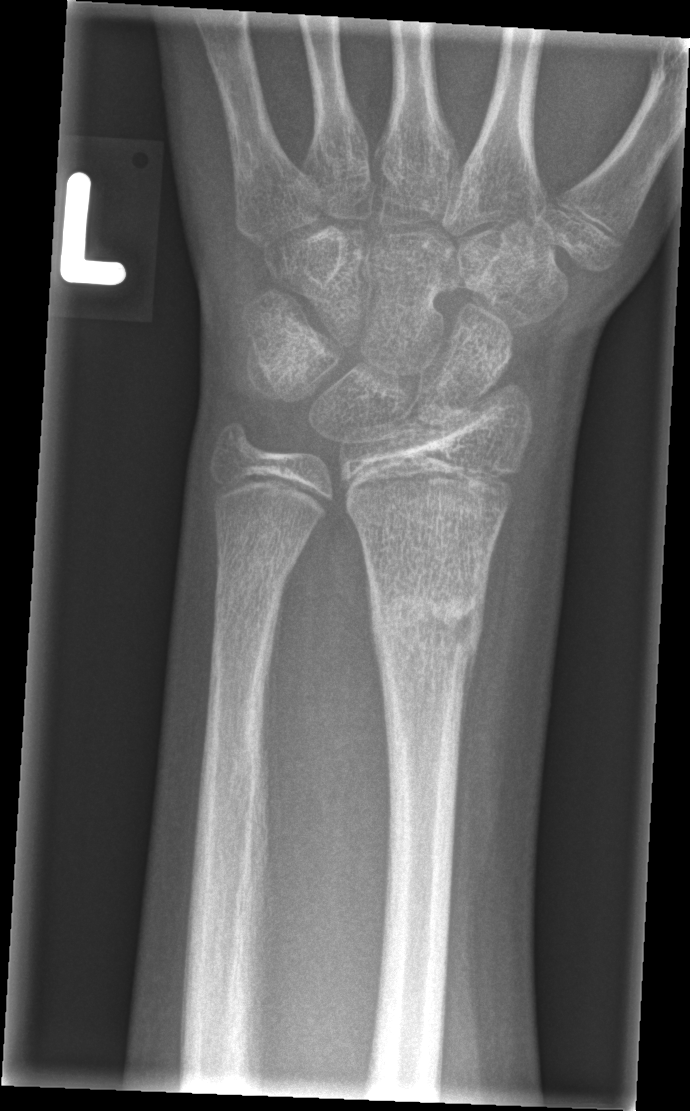 PA, left wrist XR, age 13.1 y, girl, follow-up.
* AO code 23-M/2.1.
* Two fractures at <366,584>-<489,686> <211,549>-<297,609>.